Frontal view; left wrist radiograph; pediatric patient (male, age 17.3) — 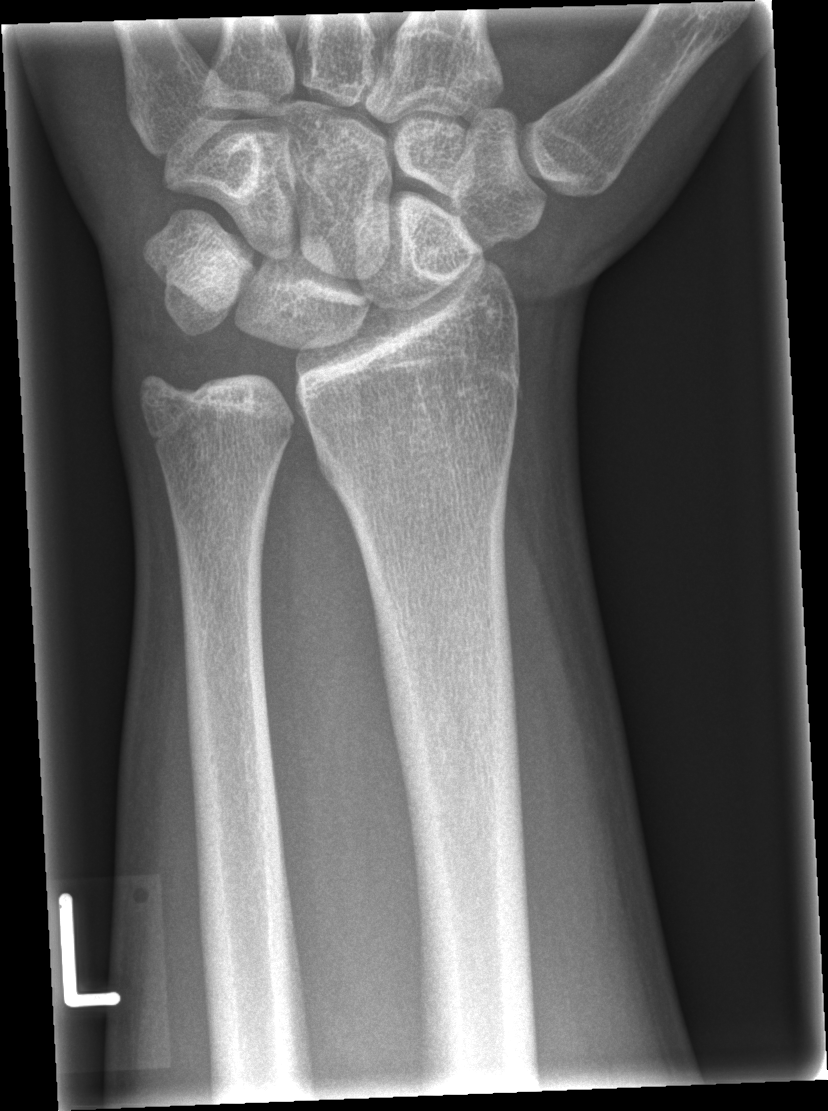
Q: Is there a fracture?
A: No fracture annotation